L wrist radiograph; posteroanterior; male, 13.6 yo —

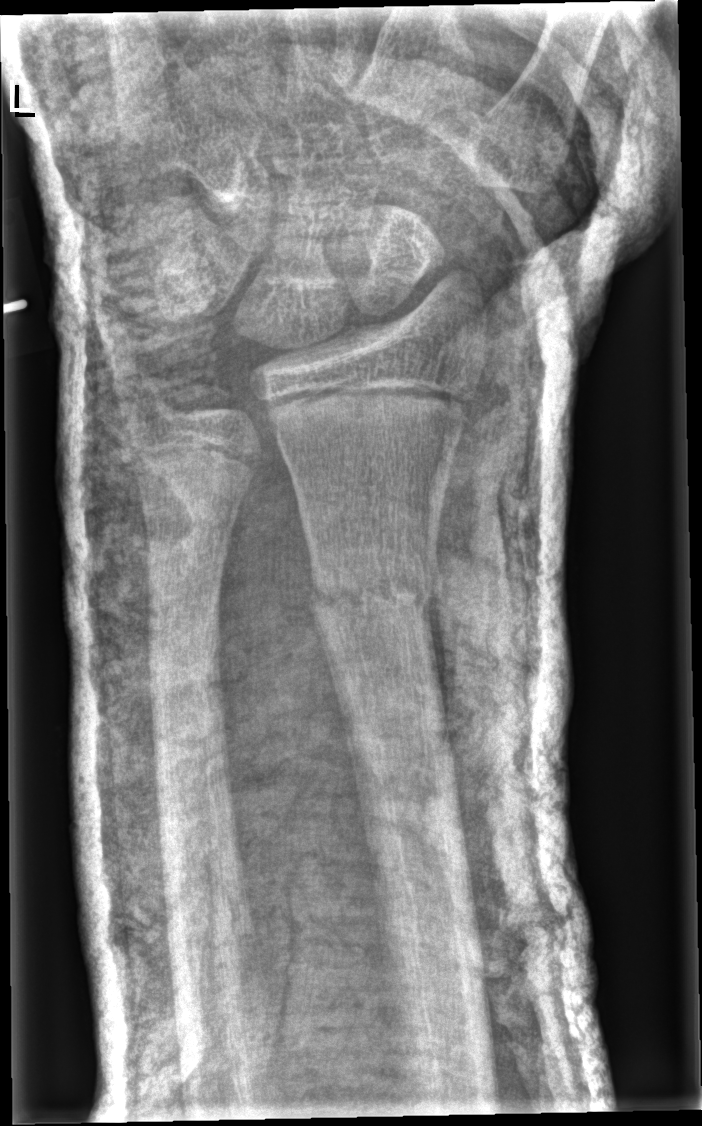

Boxes as x1,y1,x2,y2 (top-left / bottom-right, pixel units).
Bone fracture identified at 301,543,446,635 | 145,644,232,725.